Rt wrist XR, lat projection. 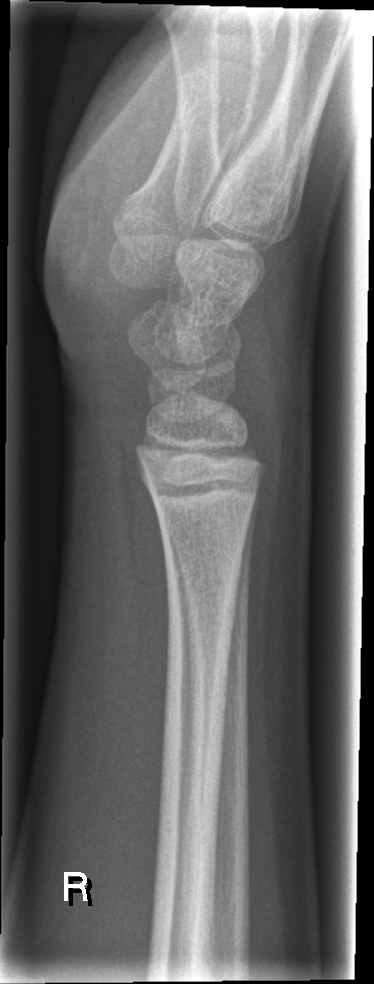

Fracture: none labeled.